Left wrist XR | lat projection:

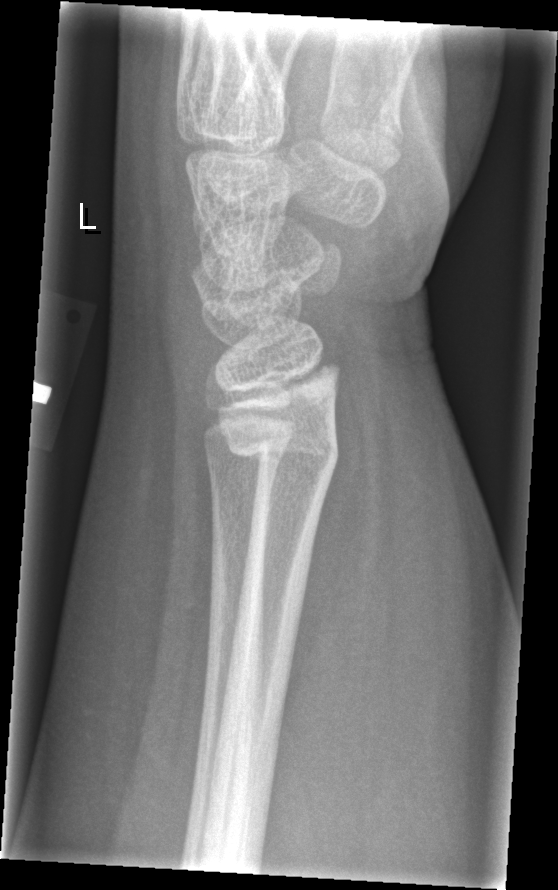
AO/OTA: 23r-M/2.1
Bone fracture: <224,427>-<341,471>